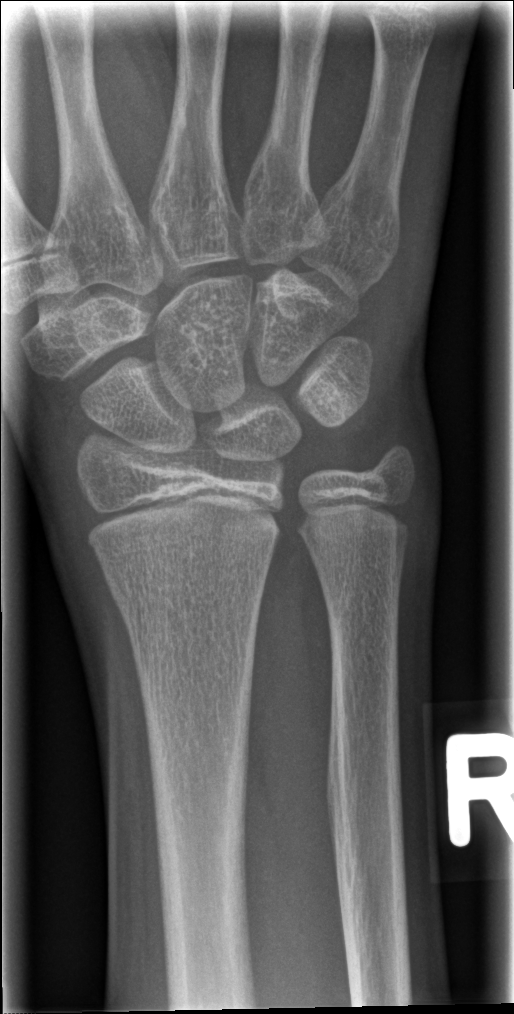

Rt plain radiograph of the wrist | AP projection | 14.6y M.
FINDINGS — (pixel coordinates, top-left origin, xyxy) Fracture — 104 565 267 635.